Right wrist XR | lateral | pediatric patient (boy, age 12.9) | index exam:
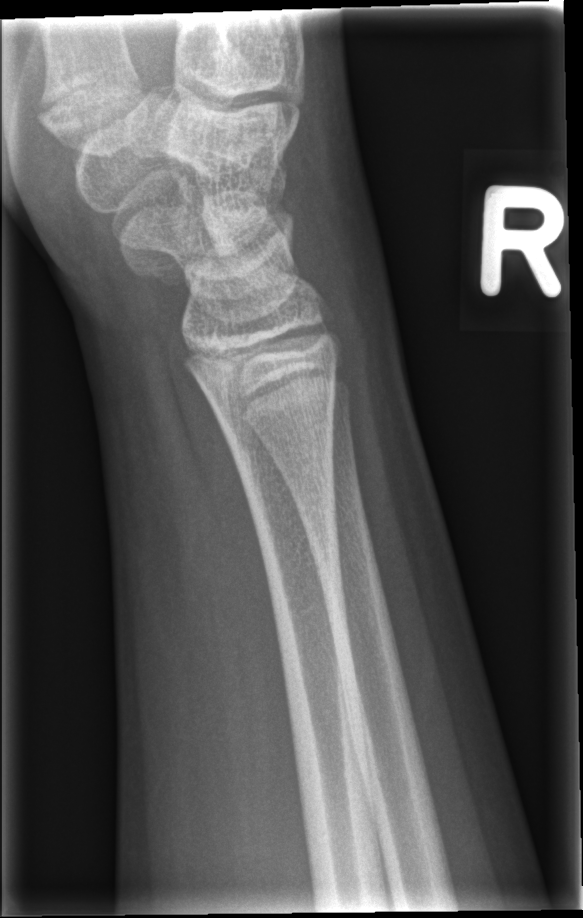
Fx = none labeled